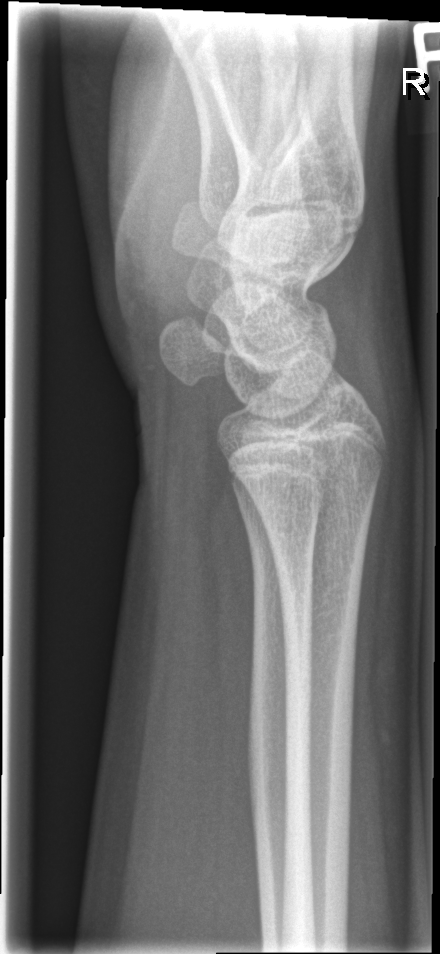
Right wrist plain film; lat
FINDINGS: Fracture: none labeled.